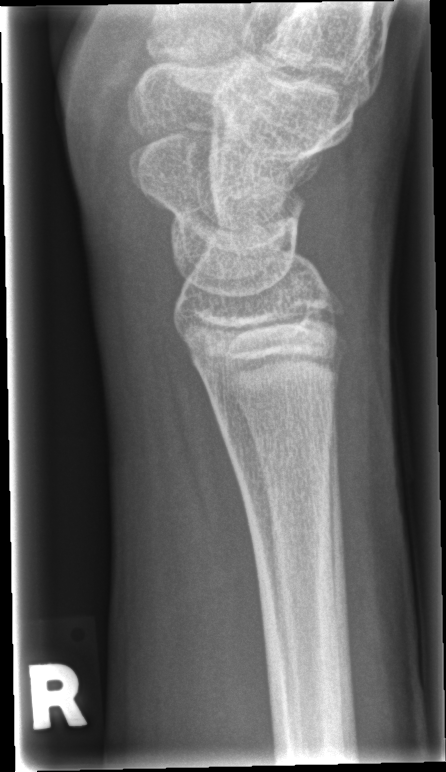
Lat projection; R wrist XR; male, 14 yo; image 64.2 mm wide —
Bone fracture = none labeled